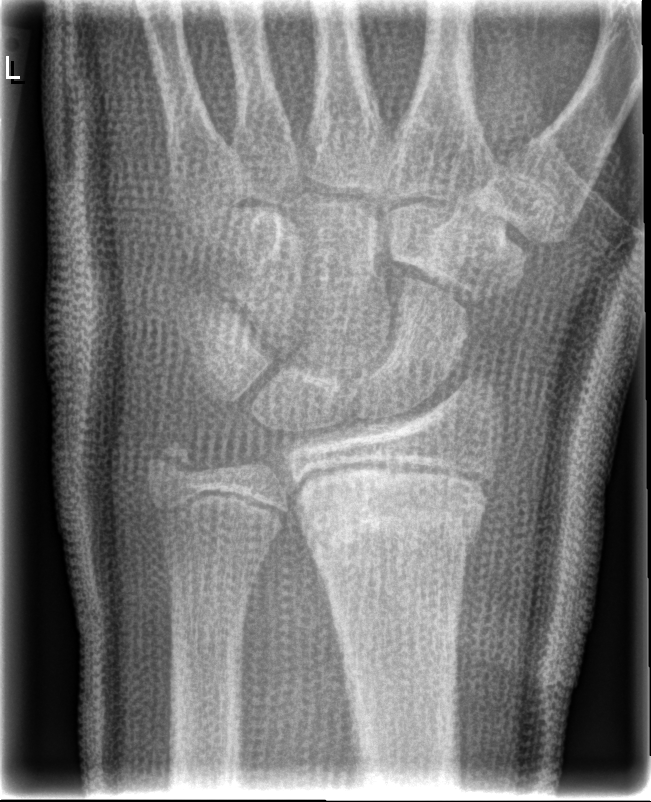

PA, Lt wrist XR, imaged through cast —
FINDINGS: Two Fx at (left=298, top=492, right=486, bottom=568), (left=142, top=431, right=208, bottom=489). AO/OTA classification: 23r-M/3.1; 23u-E/7.